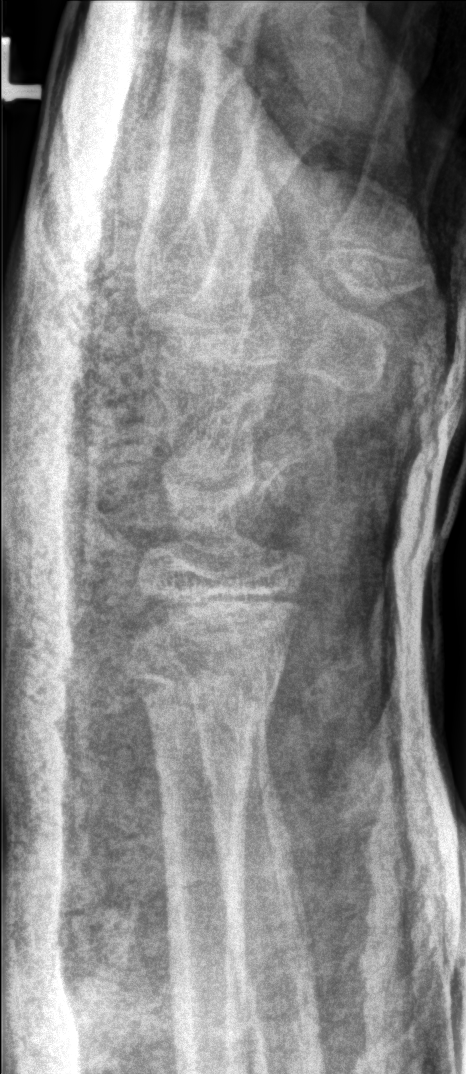
Left wrist plain radiograph of the wrist | lat | boy, 13.8 yo | in cast.
Bone fracture = 1 @ 123,635,290,736